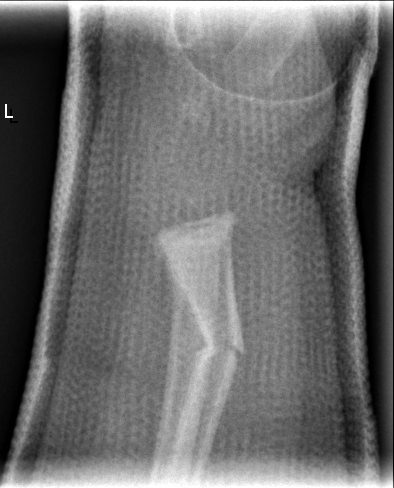

Lat; left plain radiograph of the wrist; 1-year-old boy; 394x488
{
  "_coords": "coordinates are [x1, y1, x2, y2] in image pixels",
  "fracture": "<187,317>-<248,372>",
  "ao": "23r-M/3.1; 23u-M/2.1"
}